Rt pediatric wrist radiograph; lat; 17.3-year-old male; 70.8 mm image width:
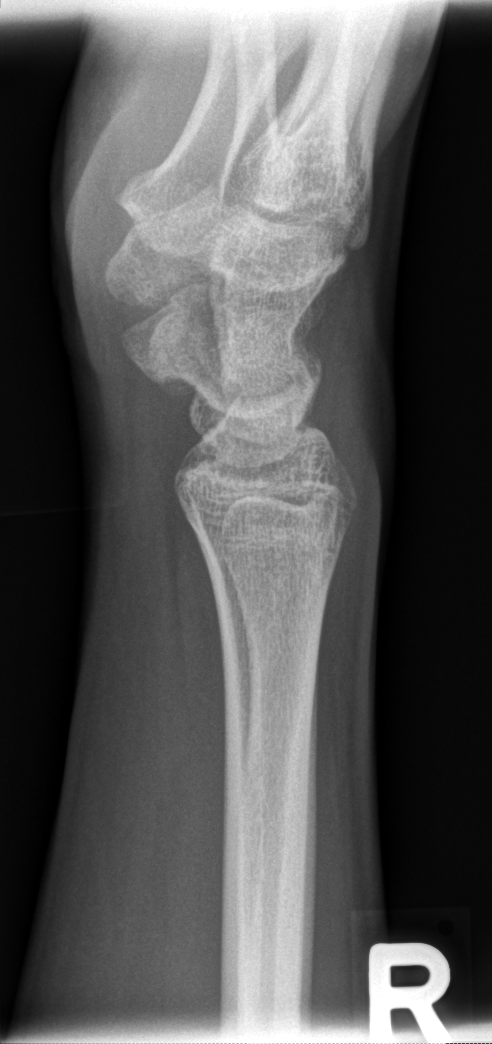
FINDINGS: Decreased bone density (osteopenia). Fracture present, but no bounding box because it is not clearly seen in this view.